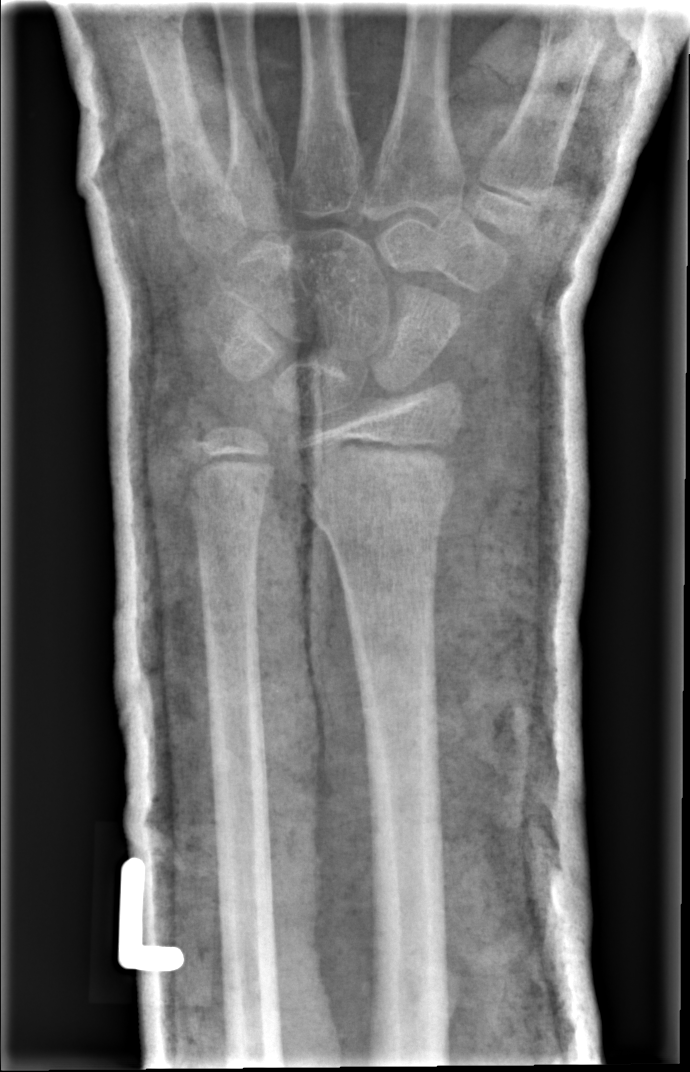
Lt wrist plain film; PA/AP projection; image width 99.4 mm:
Boxes as x1,y1,x2,y2 (top-left / bottom-right, pixel units).
Fx — (left=289, top=437, right=464, bottom=541).
AO code 23r-E/2.1.